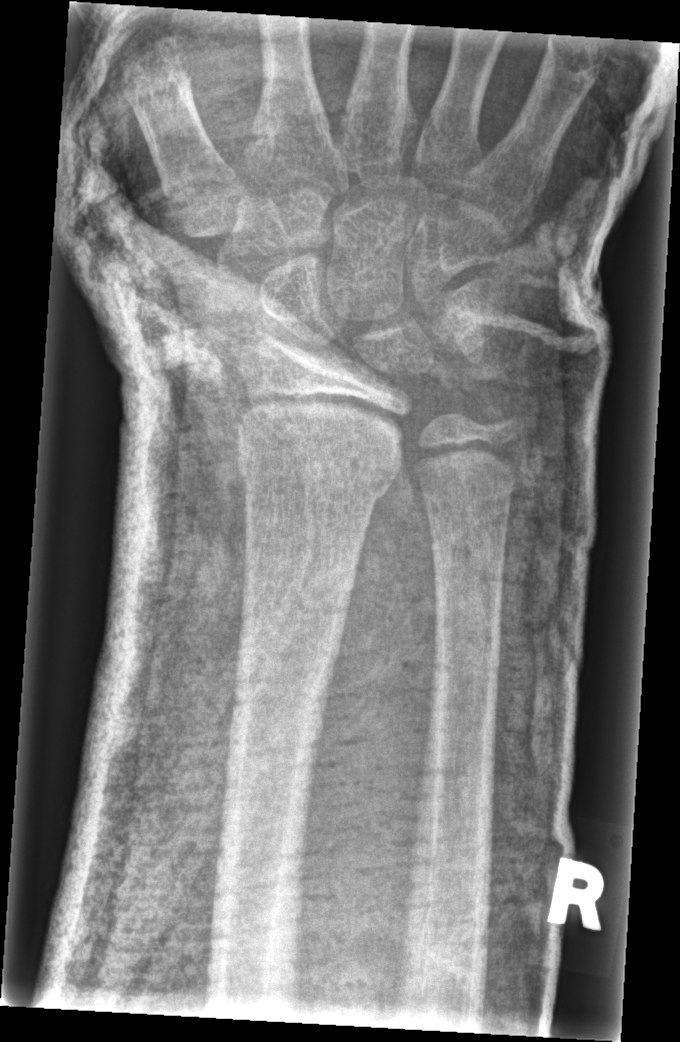 Right pediatric wrist radiograph · PA projection
* Boxes as x1,y1,x2,y2 (top-left / bottom-right, pixel units).
* AO/OTA classification: 23r-E/2.1; 23u-E/7.
* Bone fracture: [234, 444, 398, 508], [476, 389, 527, 447].